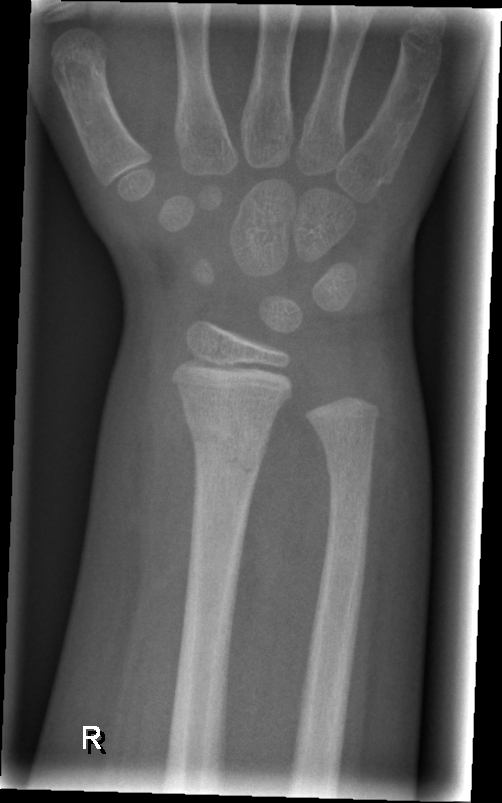
Frontal projection, right wrist pediatric wrist radiograph, presentation radiograph, acquired on Siemens.
Bone fractures — bbox(182, 404, 269, 481) bbox(322, 448, 376, 488).
AO/OTA classification: 23r-M/3.1; 23u-M/2.1.